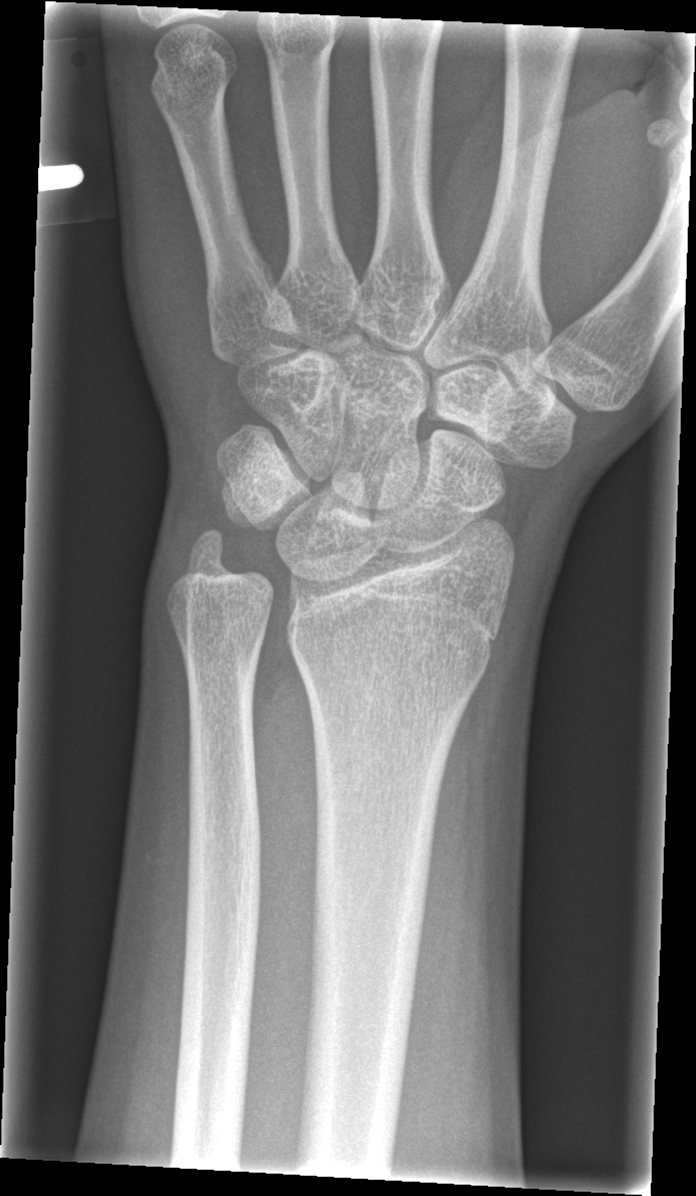
PA view, Lt plain radiograph of the wrist, 696 x 1196 px —
FINDINGS — No fracture bounding box.